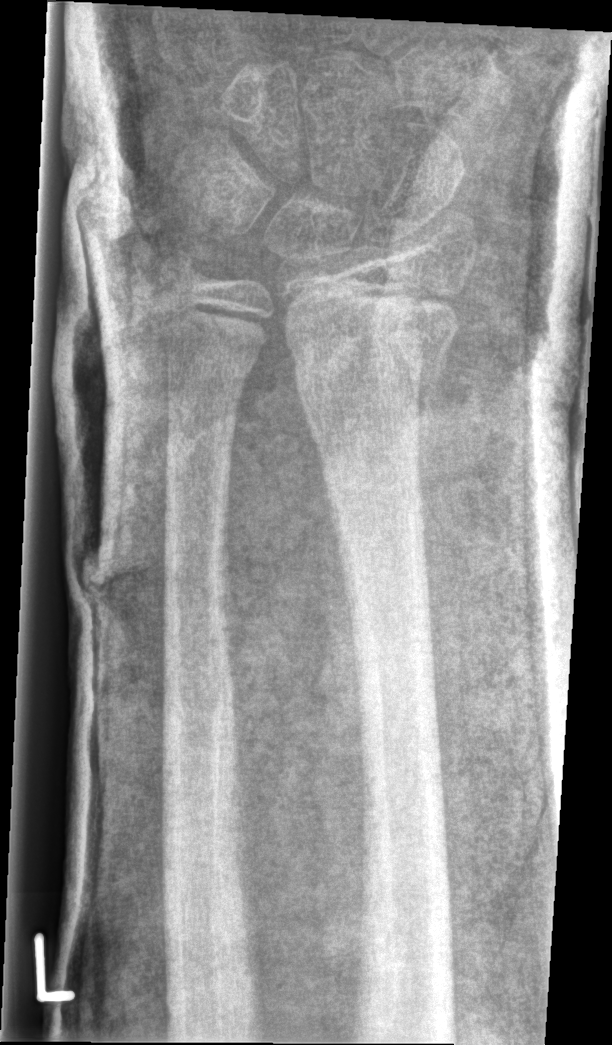
Lt wrist radiograph · AP view · follow-up study · in cast · image width 88.1 mm —
Q: AO code?
A: AO/OTA classification: 23r-M/3.1; 23u-E/7
Q: Locate any fractures.
A: One fracture at (left=288, top=297, right=459, bottom=401)